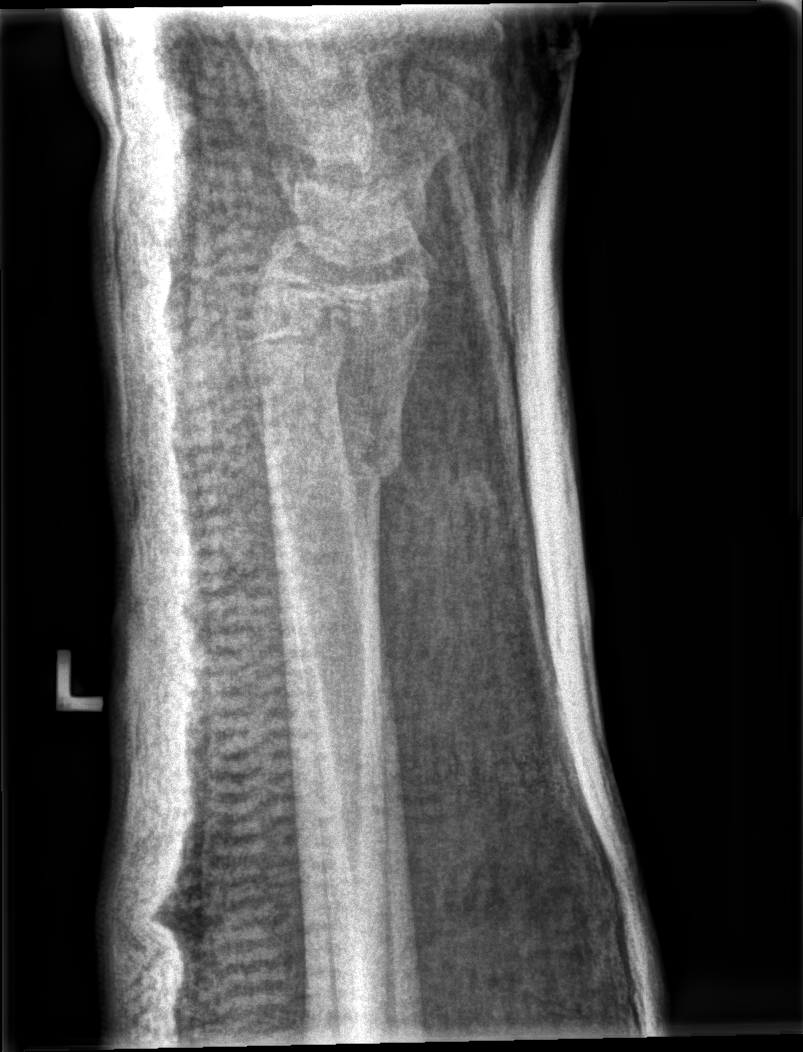 Lt pediatric wrist radiograph · lateral projection · pediatric patient (male, age 15.1) · 803 x 1052 px
(pixel coordinates, top-left origin, xyxy)
fracture: 1 @ [256, 401, 410, 510]
AO/OTA: 23r-M/3.1; 23u-E/2.1